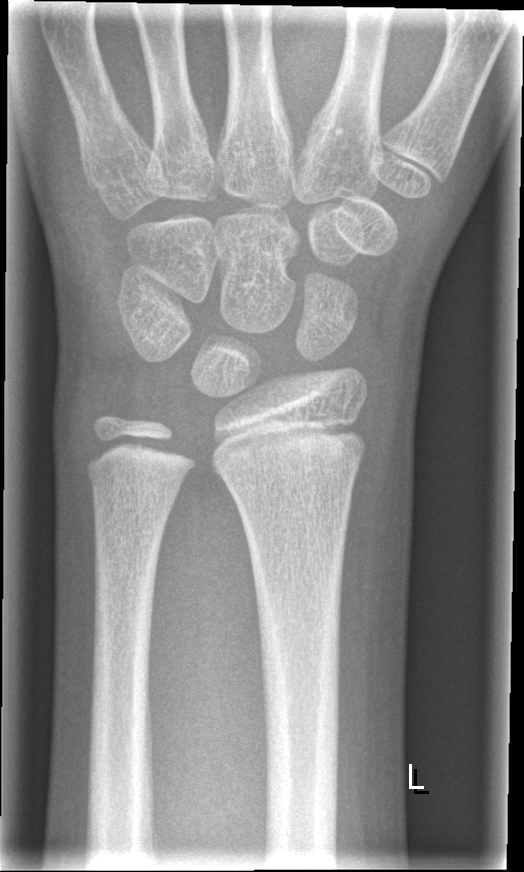
Left wrist plain film; PA/AP; male, 11.1 yo; index exam.
No Fx annotated.